Left wrist X-ray | frontal projection | age 9.5 y, girl | image 94.6 mm wide

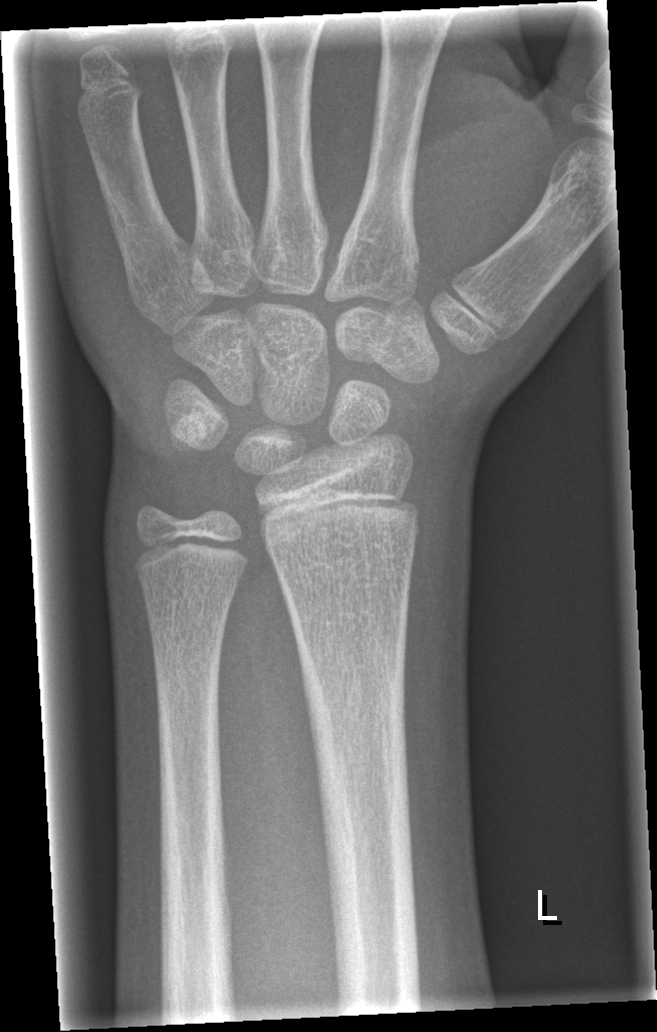
Bone fracture = none labeled